Left wrist plain radiograph of the wrist | frontal view.
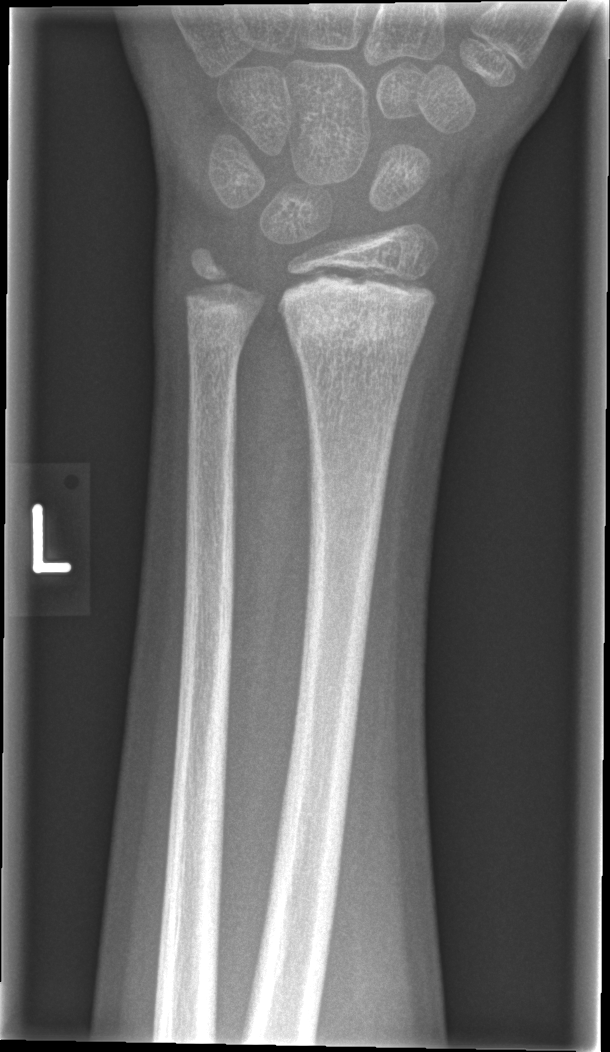
Fracture identified at <274,268>-<442,354> <178,288>-<257,364>.
Fracture classified AO/OTA 23r-E/2.1; 23u-M/2.1.